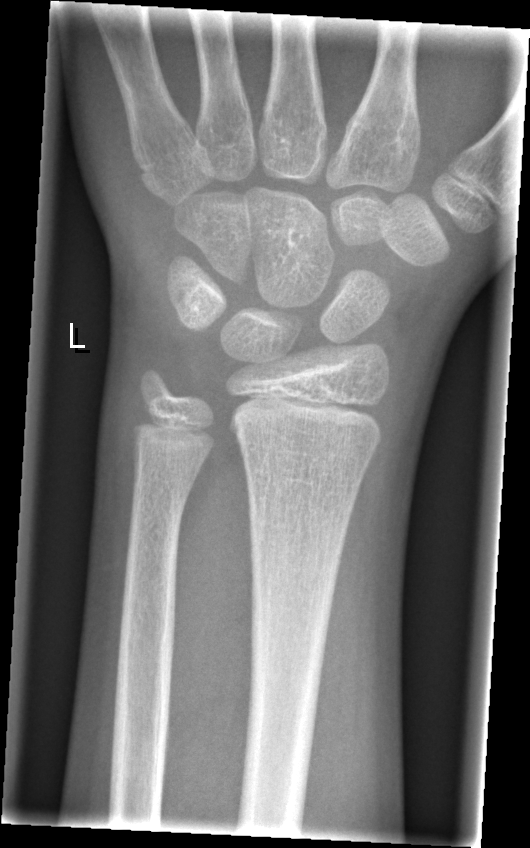

PA projection | left wrist pediatric wrist radiograph | presentation radiograph.
FINDINGS — No fracture labeled.